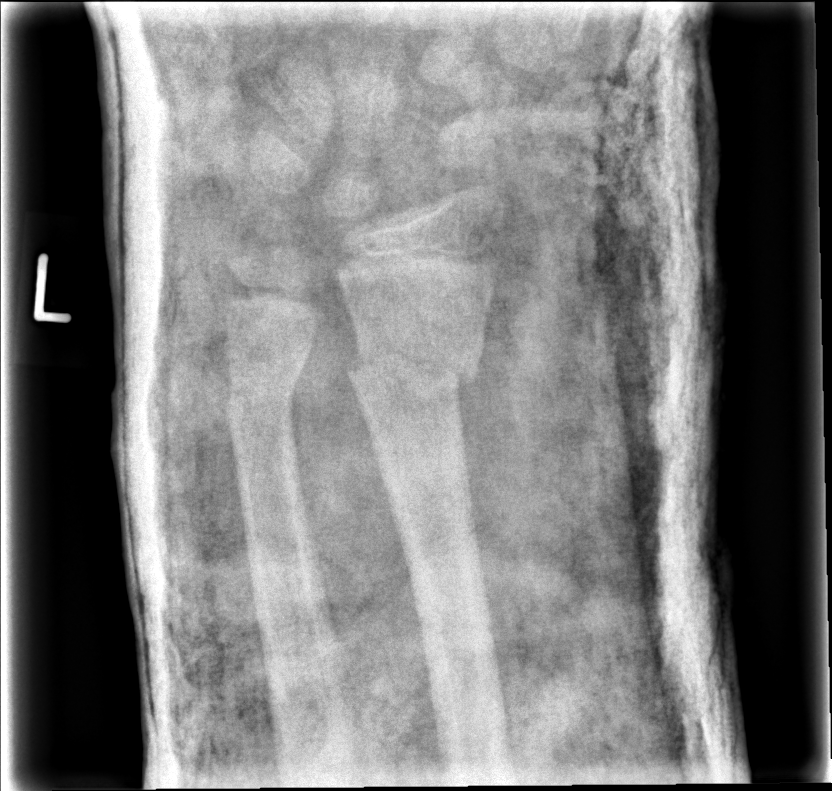
PA/AP projection; Lt plain radiograph of the wrist; pediatric patient (boy, age 8.6); subsequent exam; cast present; Siemens
Fx: (left=343, top=331, right=484, bottom=410) (left=219, top=356, right=304, bottom=430)